Left pediatric wrist radiograph, PA/AP projection, presentation radiograph

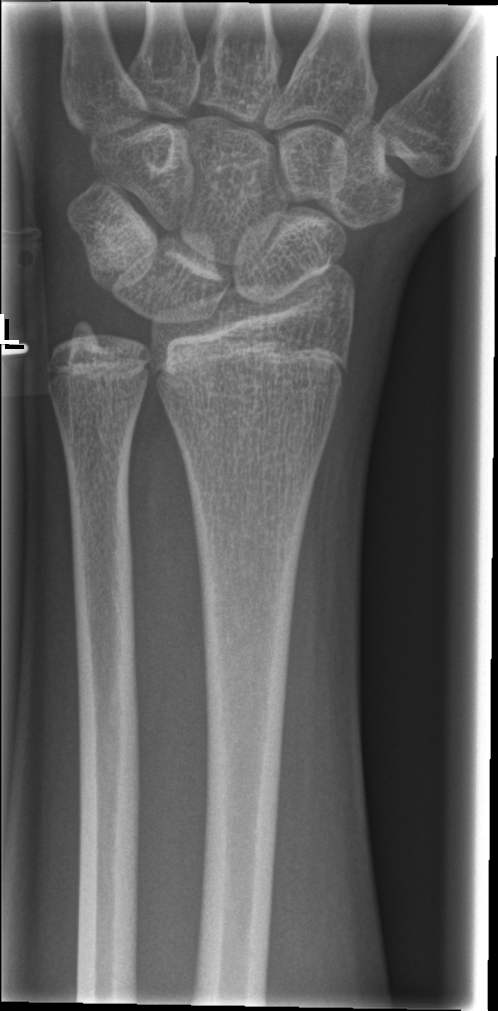

fracture = none labeled